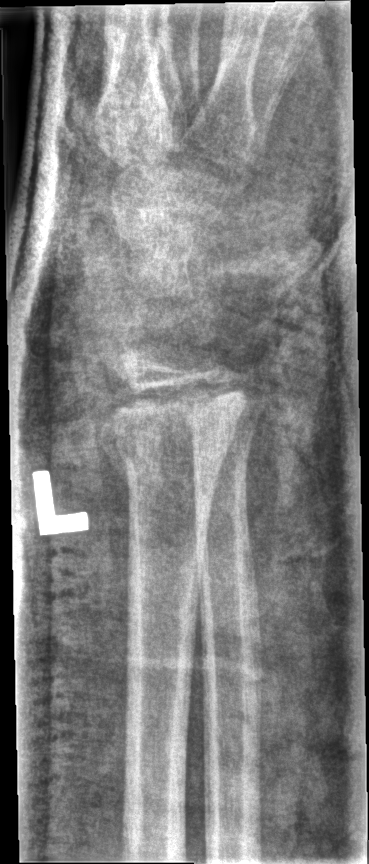 Oblique view; L wrist X-ray; pediatric patient (male, age 9.8); in cast:
(boxes as x1,y1,x2,y2 (top-left / bottom-right, pixel units))
Bone fracture = [97, 404, 234, 490]
AO classification = 23r-M/3.1